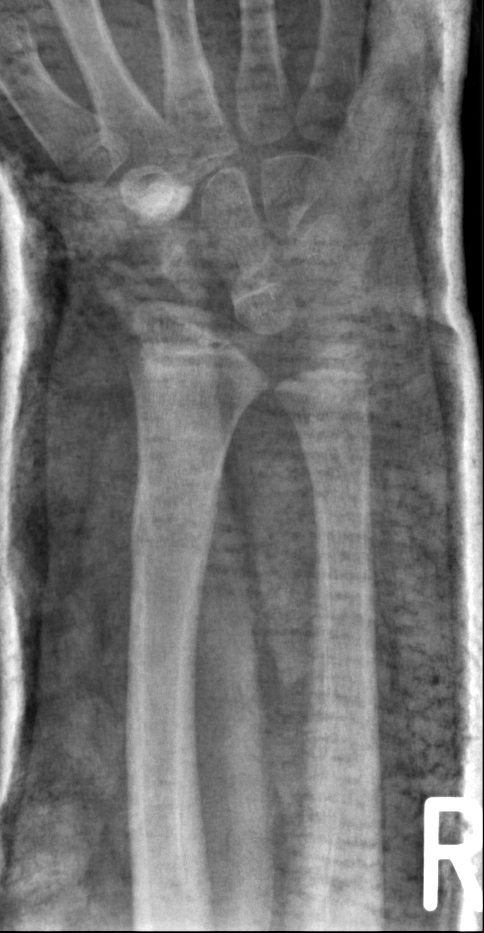
Frontal projection, right wrist plain radiograph of the wrist, imaged through cast, Siemens —
- Pixel coordinates, top-left origin, xyxy.
- Fx identified at <123,487>-<221,576>; <303,420>-<376,503>.
- AO/OTA classification: 23r-M/3.1; 23u-M/2.1.